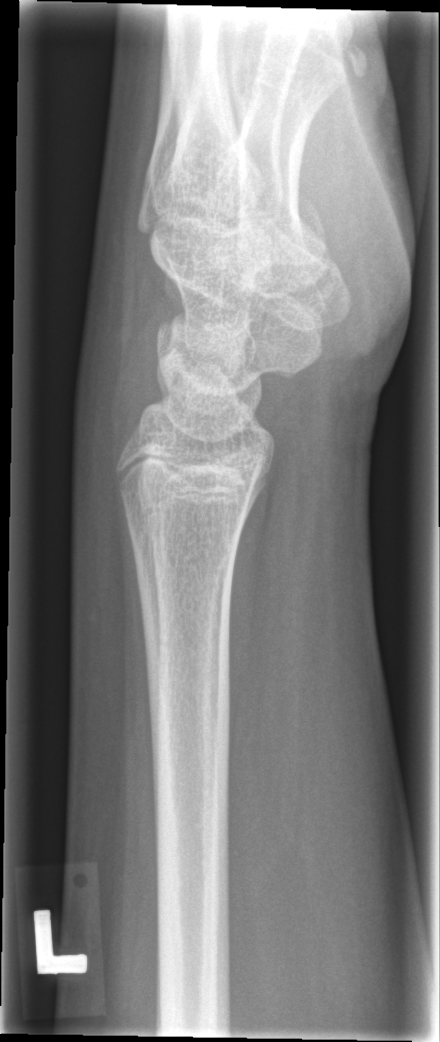
Lat projection | left wrist radiograph | girl, 14.2 yo | Siemens.
Findings: No fracture bounding box.